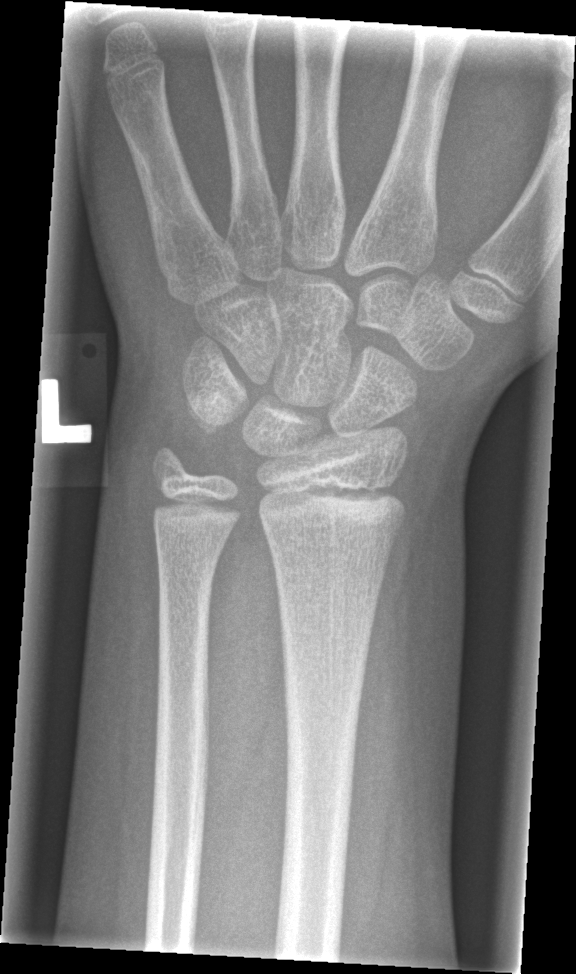 AP projection · left wrist X-ray · 10.3-year-old girl —
FINDINGS: No fracture annotation.